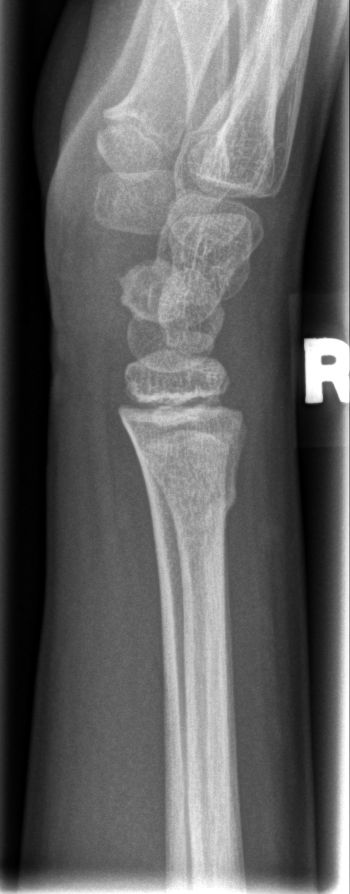

R plain radiograph of the wrist · lat view · 10.9-year-old male · detector: Siemens · 350 x 894 px —
* Fx: bbox(144, 455, 240, 529).